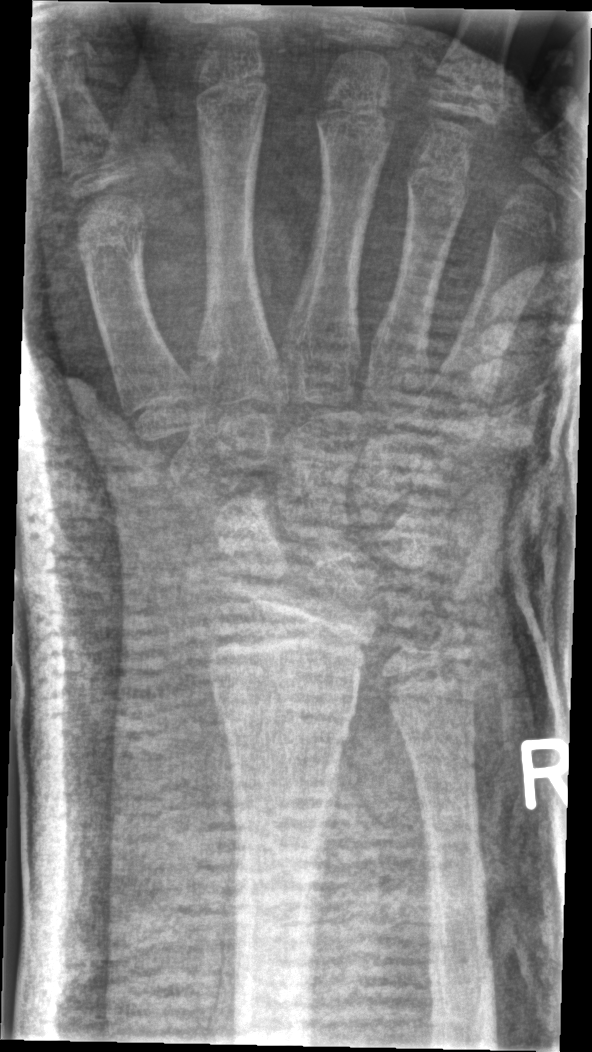
Posteroanterior | R wrist plain film | female, 9.8 yo | in cast | Siemens.
Fx — [212, 686, 360, 759], [418, 616, 475, 665].